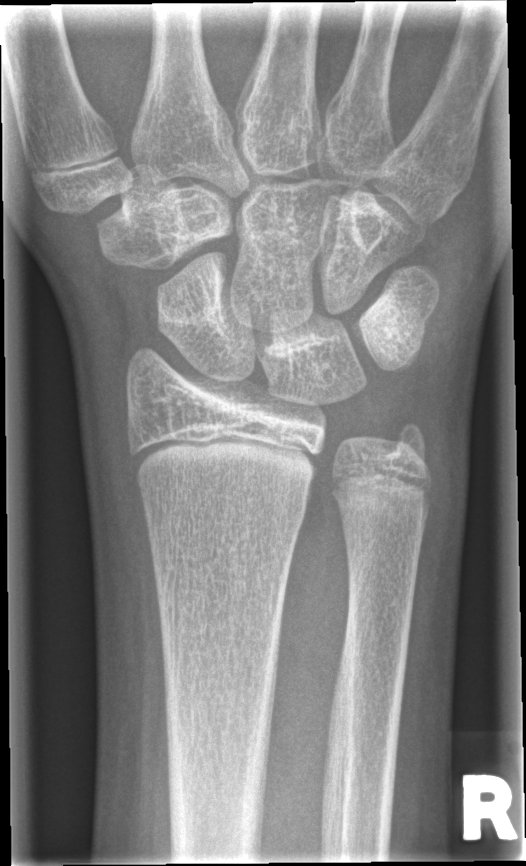

Posteroanterior projection · R wrist XR · acquired on Siemens.
- No Fx annotated.